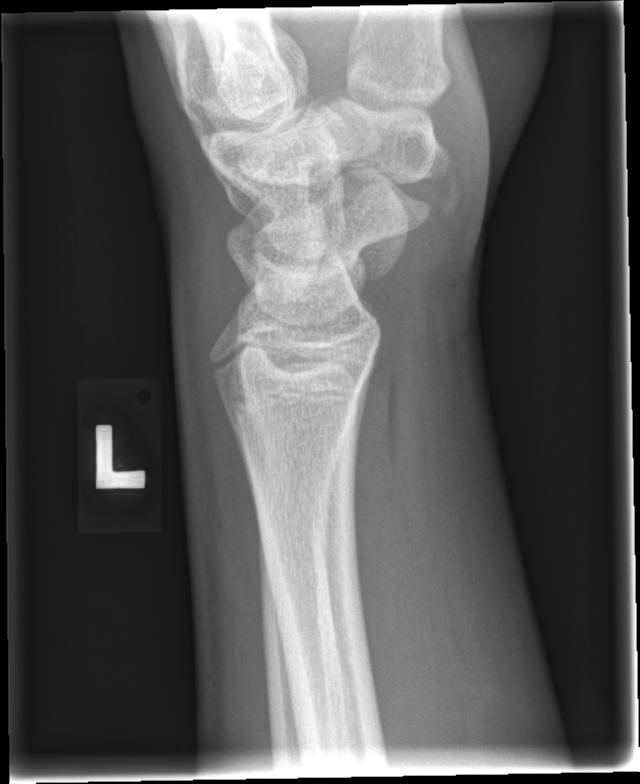

Lat, L plain radiograph of the wrist, 15.9y M, acquired on Siemens, image 92.2 mm wide
No fracture annotation.